Left wrist XR, lat view, pediatric patient (female, age 3.8), presentation radiograph —

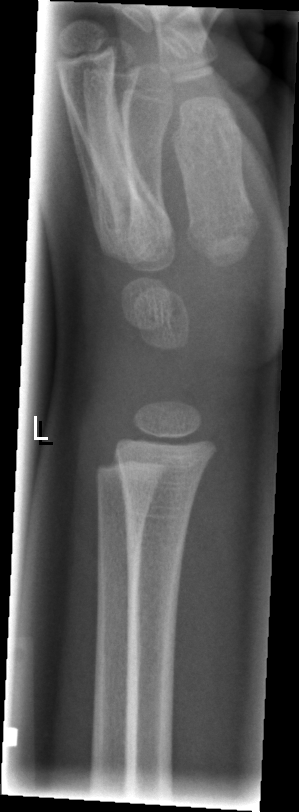

No fracture bounding box.